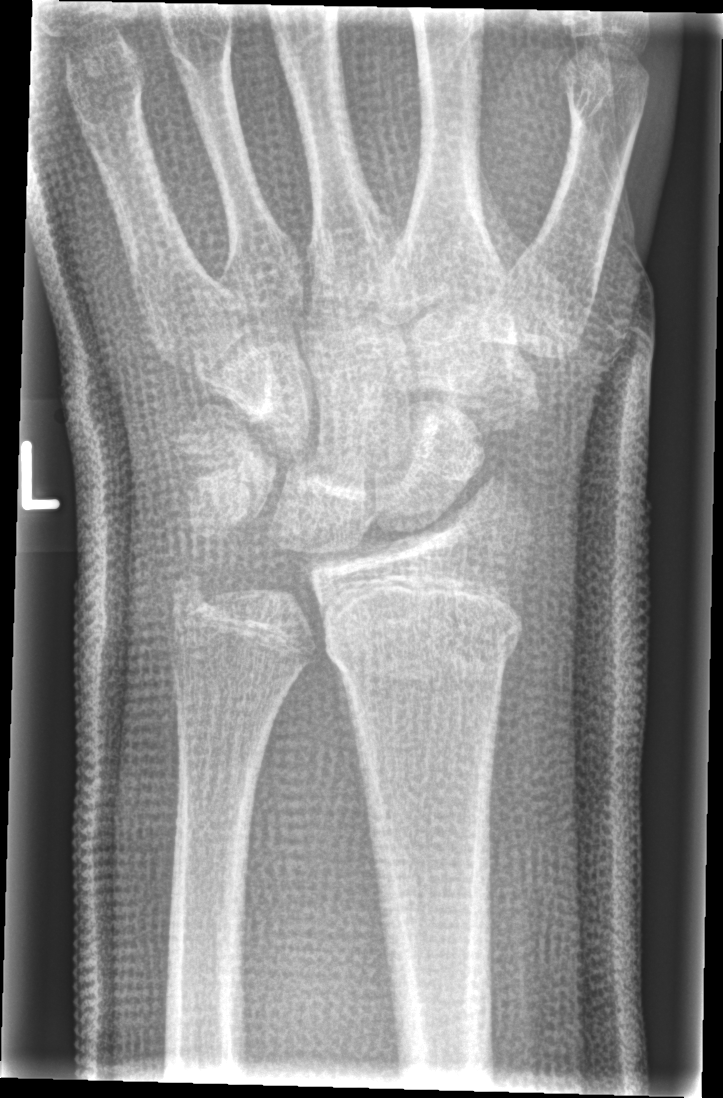 Lt wrist plain film, PA/AP, 16.5-year-old boy:
{
  "_coords": "coordinates are [x1, y1, x2, y2] in image pixels",
  "fracture": "(left=322, top=571, right=526, bottom=693) (left=161, top=563, right=224, bottom=619)"
}